Right wrist X-ray | PA projection | 13.4y M | 89.9 mm image width:
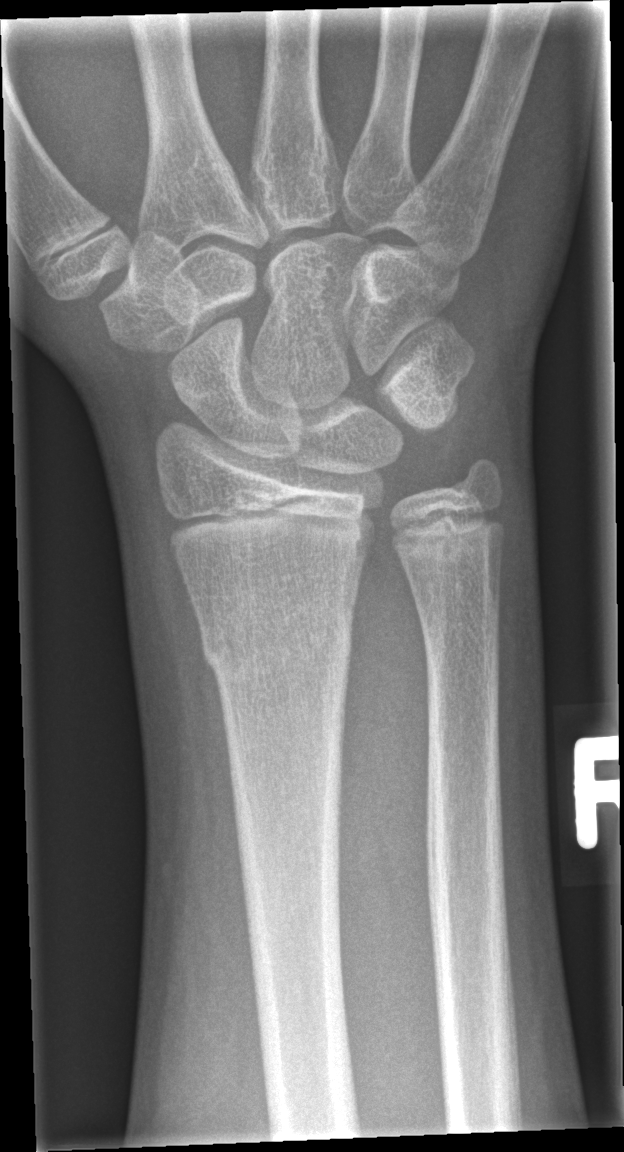

One fracture at 198 591 355 690.
AO code 23r-M/2.1.